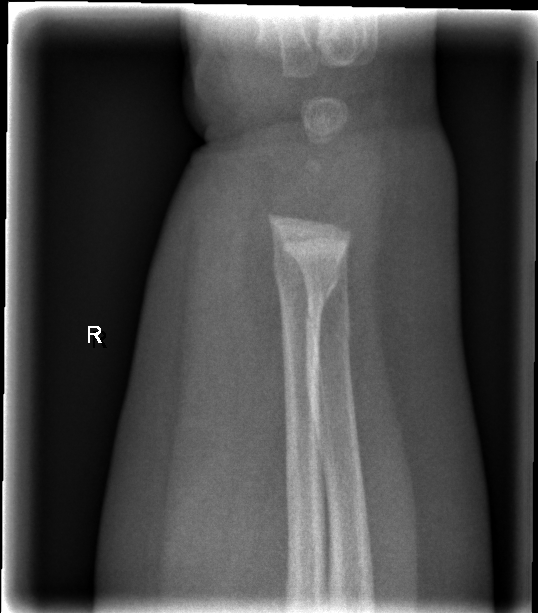

Lat projection · R pediatric wrist radiograph · age 0.8 y, male · acquired on Siemens
Fracture classified AO/OTA 23r-M/2.1.
Bone fracture — bbox(269, 250, 341, 307).